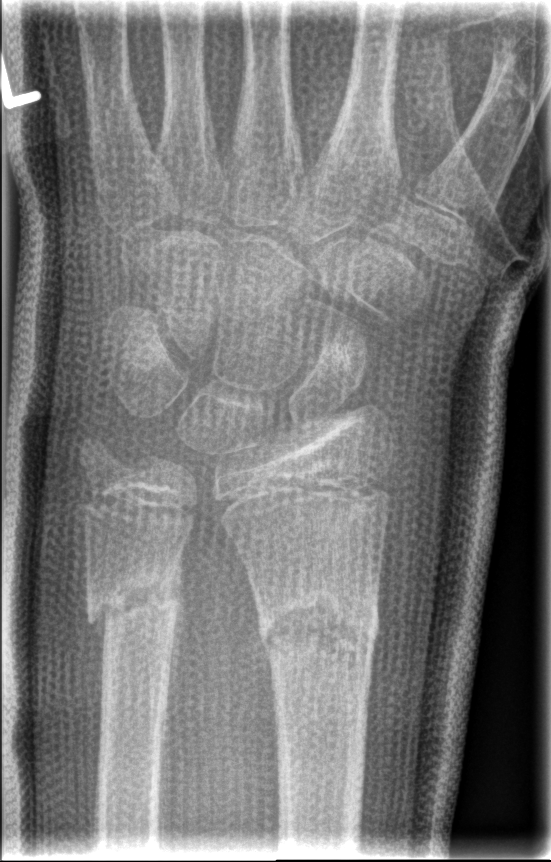 L plain radiograph of the wrist, PA/AP, 12.5-year-old male, subsequent exam.
* Periosteal new bone: bbox(160, 546, 185, 739).
* Fractures — bbox(254, 585, 382, 673); bbox(84, 563, 184, 633).